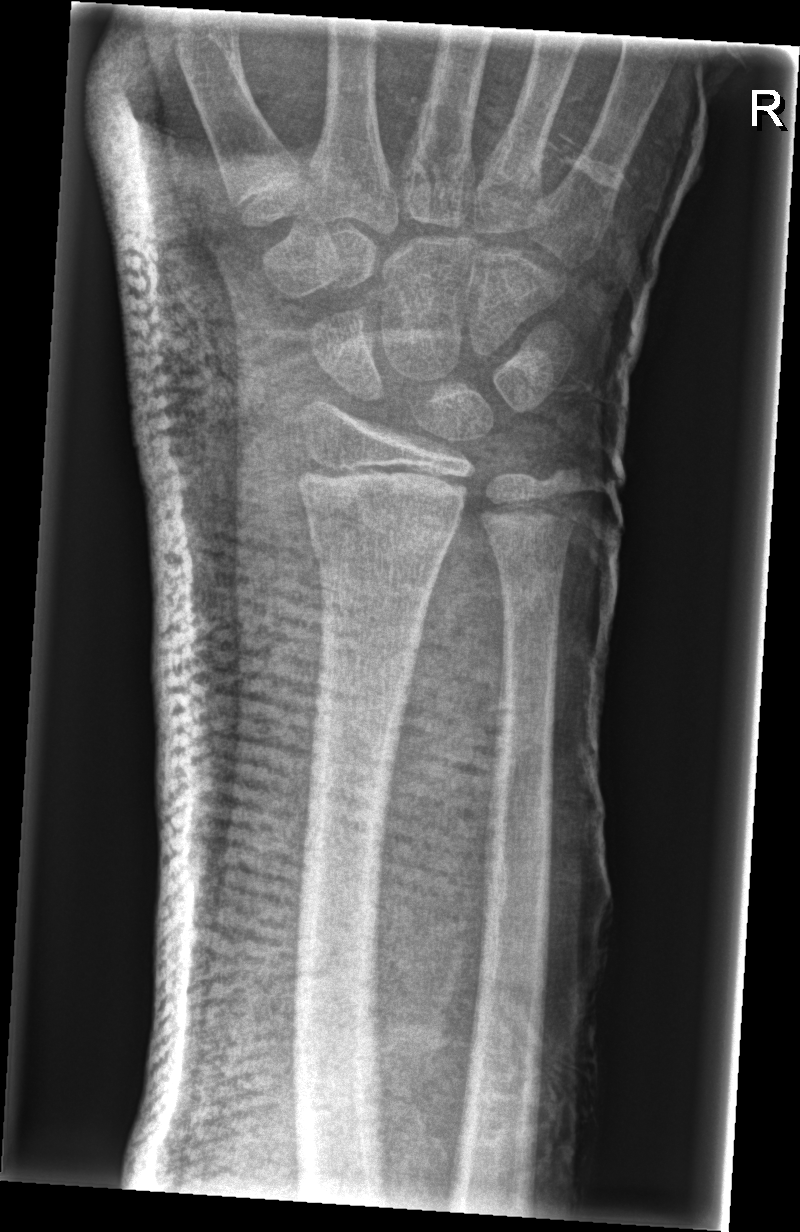 AP | right wrist radiograph | boy, 11.5 yo | cast present | 800x1232:
fracture: 1 @ (302, 501, 454, 583)
ao: 23r-M/3.1